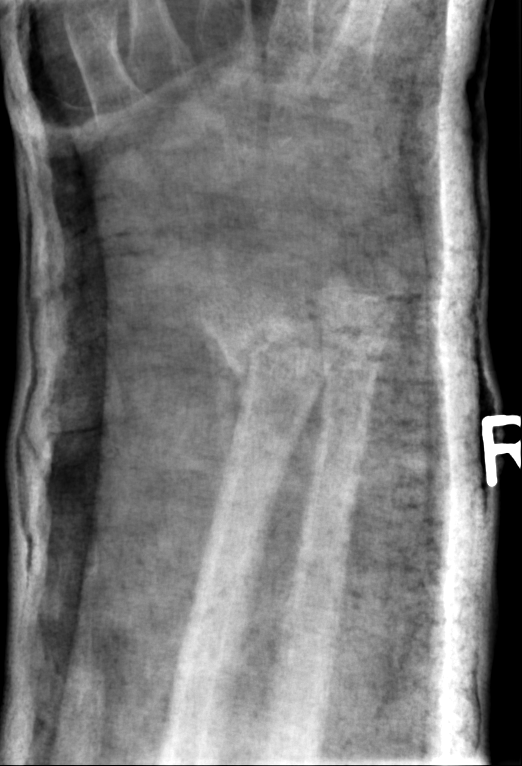
R wrist XR | PA view | image size 522x766:
(coordinates are [x1, y1, x2, y2] in image pixels)
AO code = 23r-M/3.1
Bone fracture = 221 321 327 399